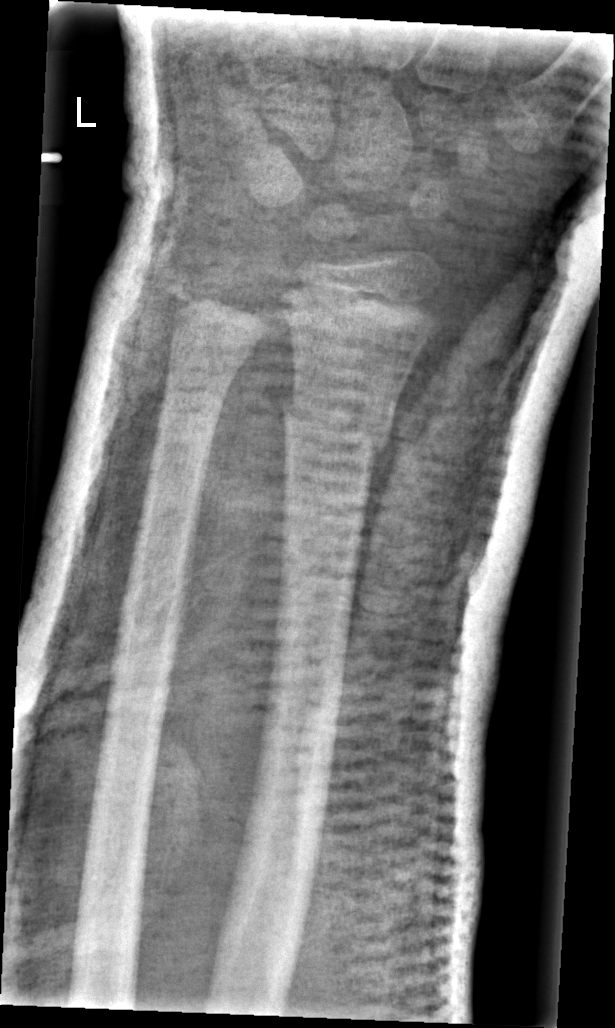 Posteroanterior projection, Lt wrist radiograph, pediatric patient (boy, age 6.4), follow-up, acquired on Siemens:
AO code 23r-M/3.1; 23u-M/2.1. One fracture at (279, 386, 392, 471).